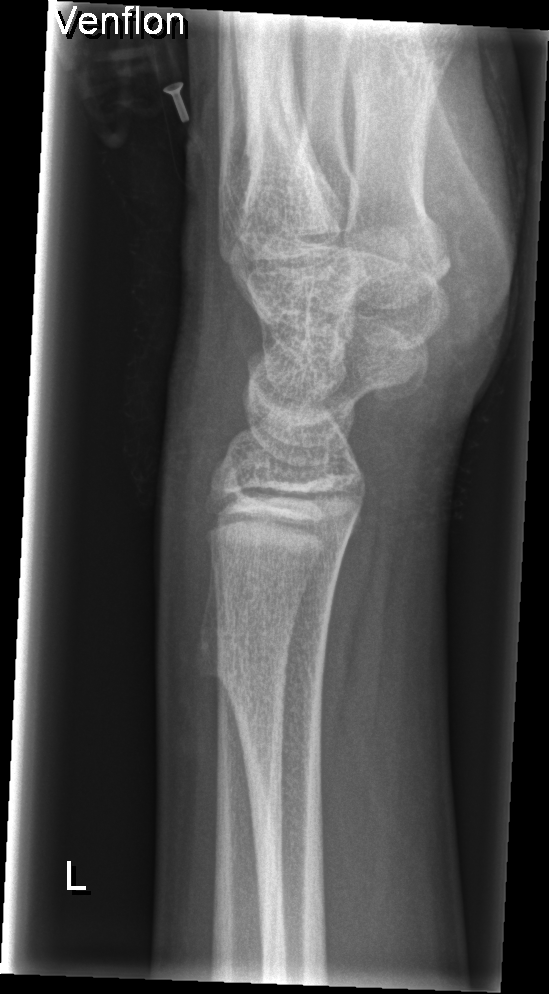
Lateral view; left wrist plain film; 13.3y M; 79.1 mm image width —
Boxes as x1,y1,x2,y2 (top-left / bottom-right, pixel units).
Bone variant identified at [x1=188, y1=555, x2=254, y2=744].
One metal at [x1=162, y1=79, x2=194, y2=130].
Fracture: none labeled.